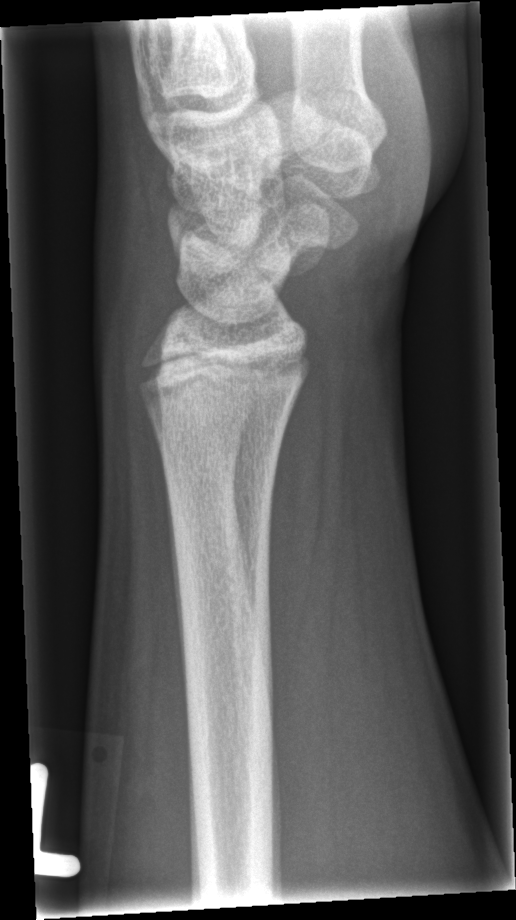
Lat view; left wrist XR; 15.1y M; initial study
No fracture bounding box.